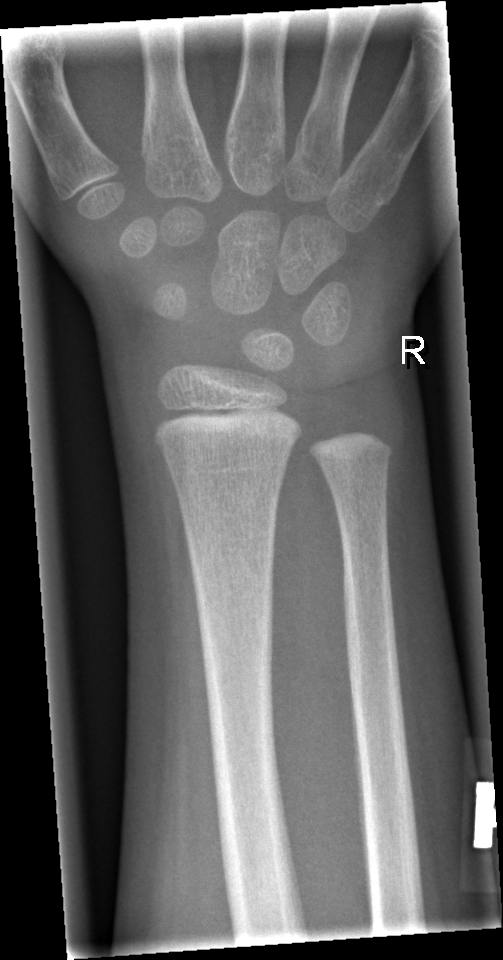
Posteroanterior | right wrist plain film | image width 72.4 mm | image size 503x960:
* Fracture: none labeled.